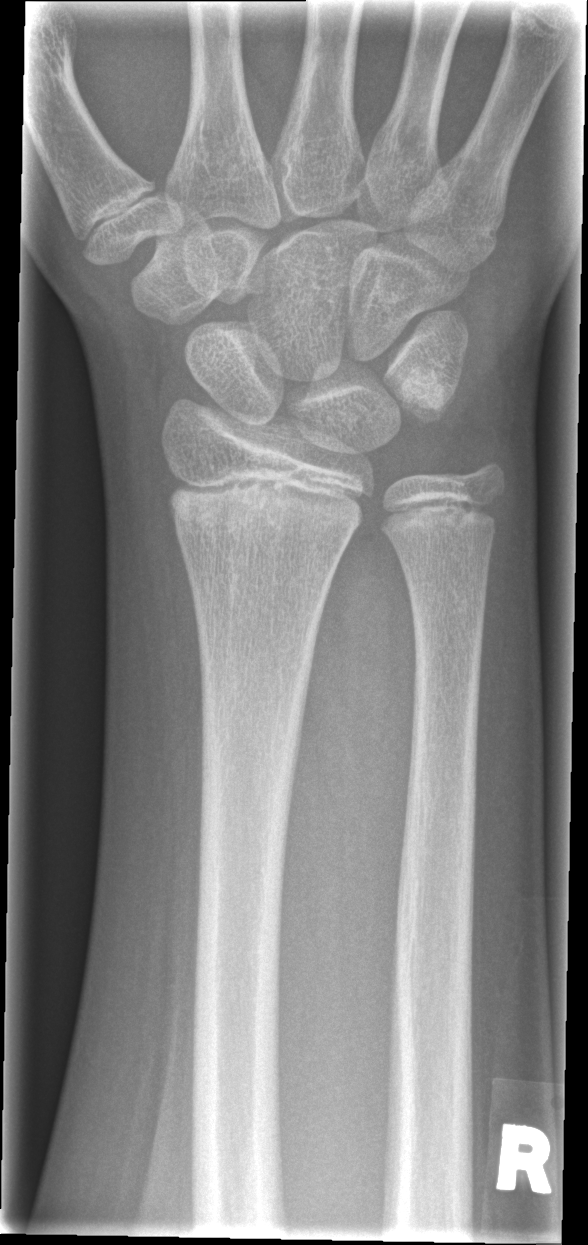 Rt wrist plain film · PA/AP projection · presentation radiograph · diagnosis uncertain · acquired on Siemens —
Findings: No fracture bounding box.